PA view · left wrist radiograph · cast present · image size 640x945
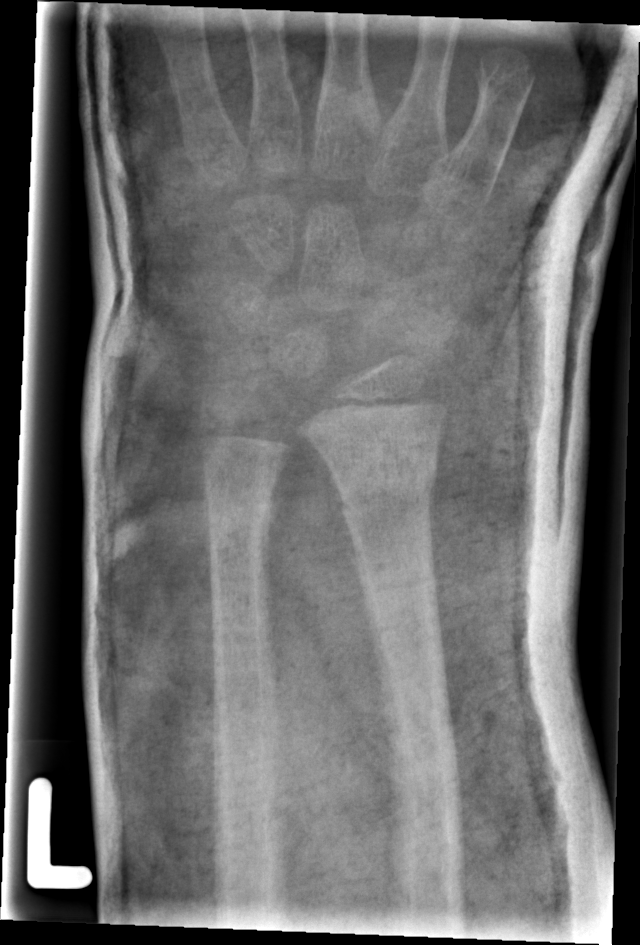 FINDINGS — (bounding boxes in image-pixel xyxy) AO/OTA classification: 23r-M/3.1; 23u-M/2.1. Bone fracture: [328, 451, 441, 527] [202, 489, 281, 551].